L plain radiograph of the wrist, posteroanterior, 15.3-year-old male, follow-up study, in cast, 602 by 1521 pixels.
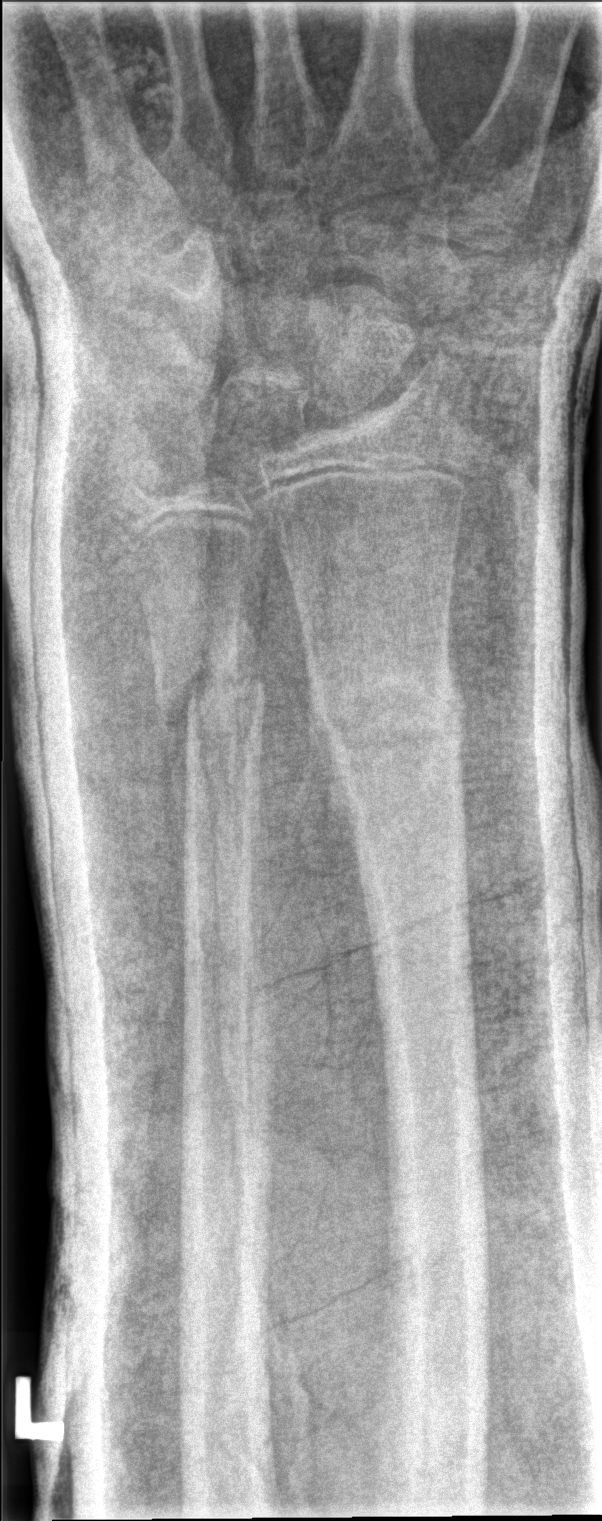

AO code 23-M/3.1; 23u-E/7.
Bone fractures — bbox(305, 657, 470, 773) bbox(150, 653, 271, 735) bbox(112, 452, 176, 514).